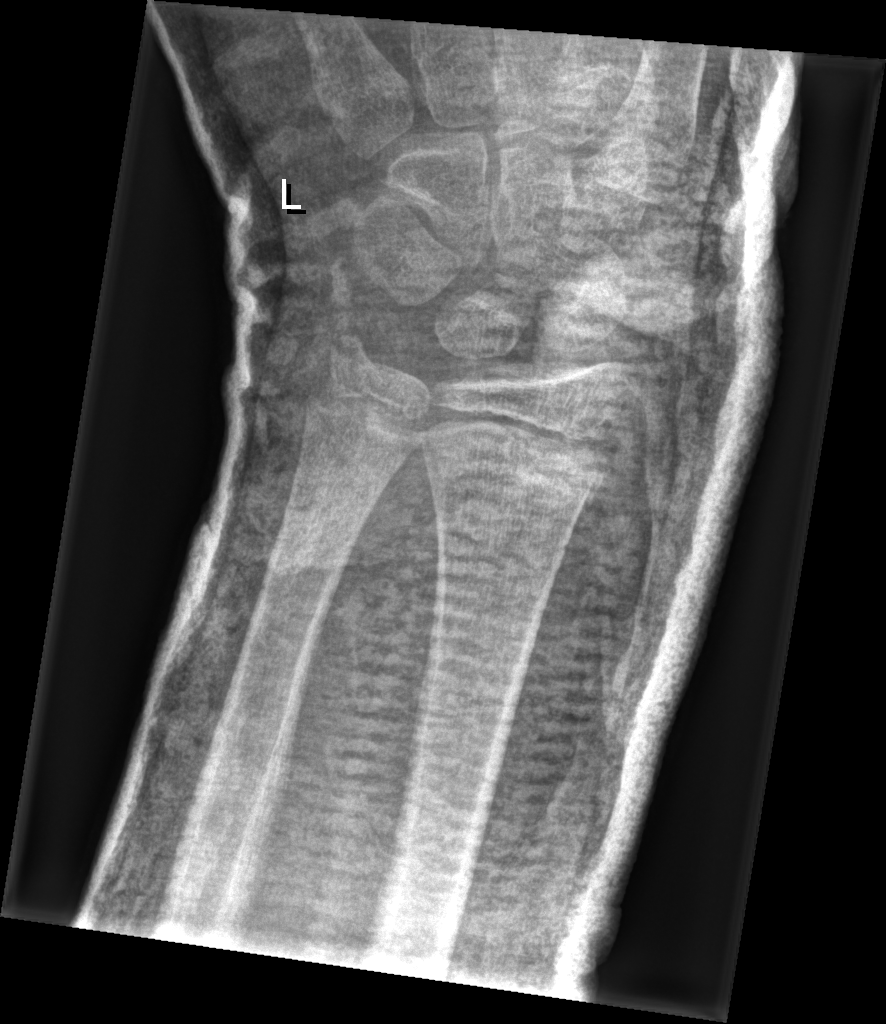
AP projection, left wrist X-ray
Findings: Fractures — [415, 412, 612, 507]; [322, 326, 394, 394].